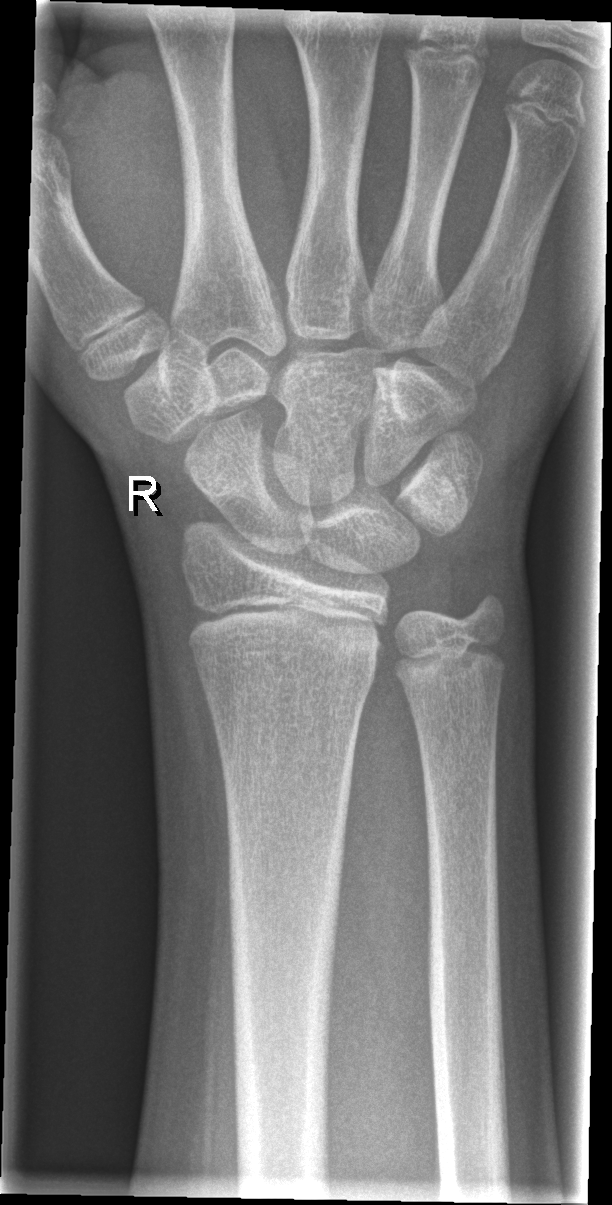 Posteroanterior; R plain radiograph of the wrist; image width 88.1 mm
No Fx annotated.